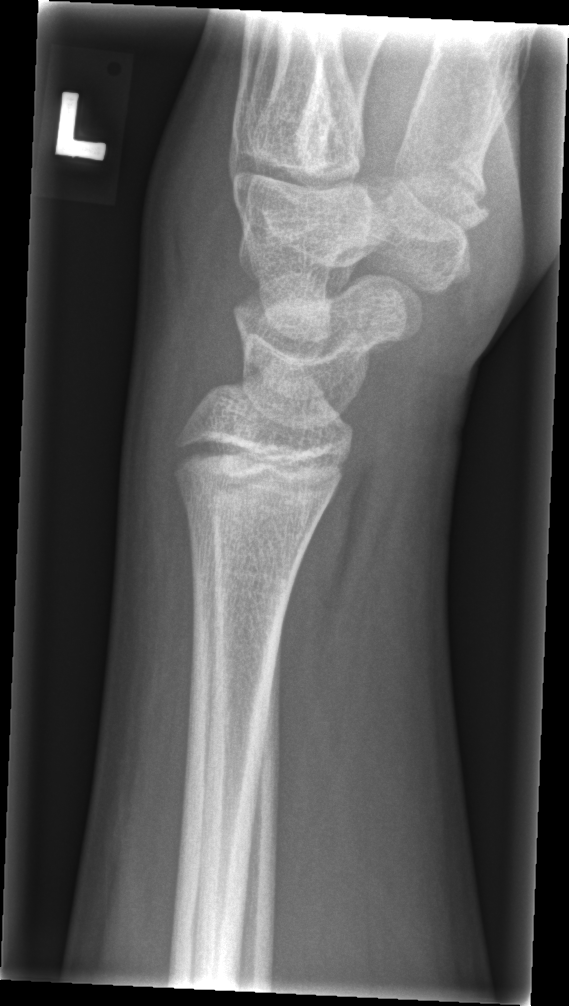

Lat | L wrist XR:
(pixel coordinates, top-left origin, xyxy)
soft tissue abnormality: 1 @ [x1=148, y1=93, x2=267, y2=388]
fracture: present but not clearly seen in this view
AO classification: 72B(c)